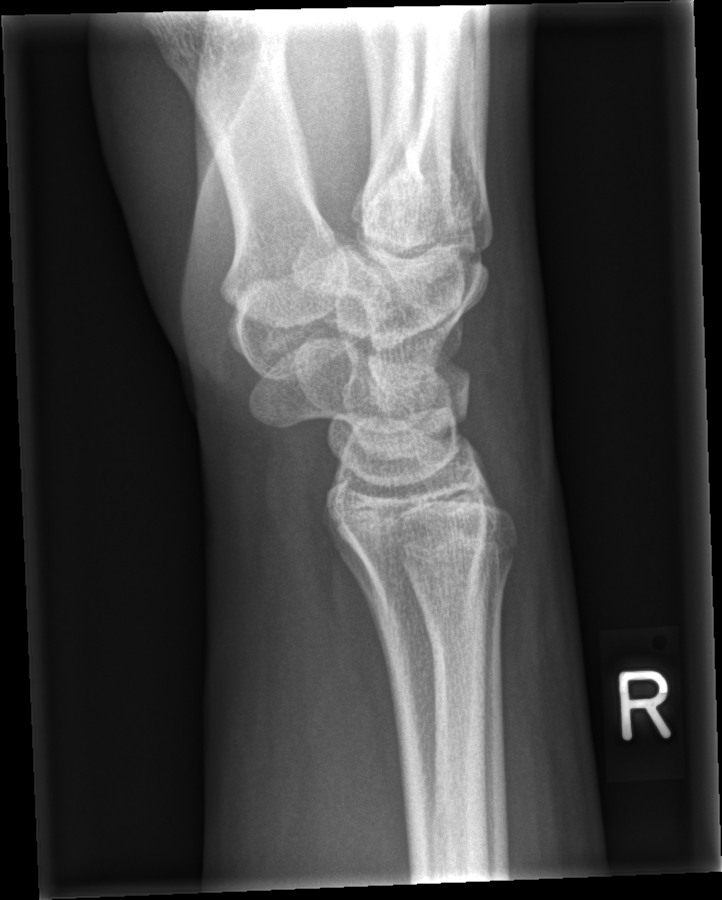
Lat view, Rt plain radiograph of the wrist, age 15.7 y, male, image size 722x900:
Fx = none labeled